PA view; Rt wrist X-ray; 13.2y M; cast present; 685x1104: 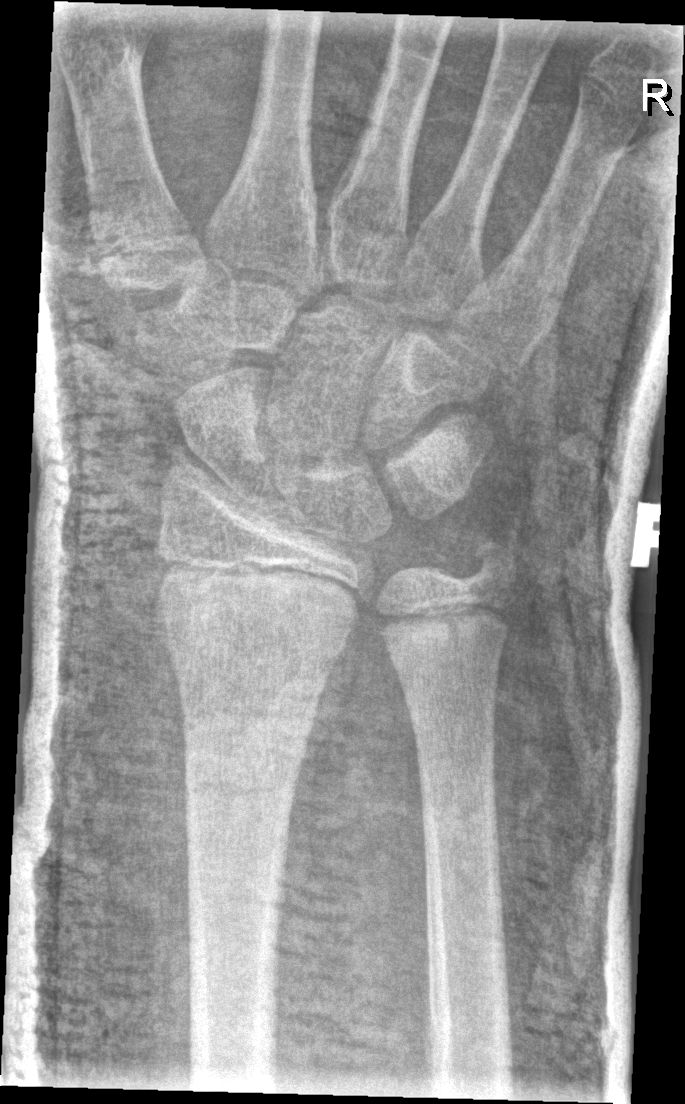 FINDINGS — (coordinates are [x1, y1, x2, y2] in image pixels) AO code 23r-M/3.1; 23u-E/7. Fx — (179, 725, 310, 811) (460, 528, 528, 591).